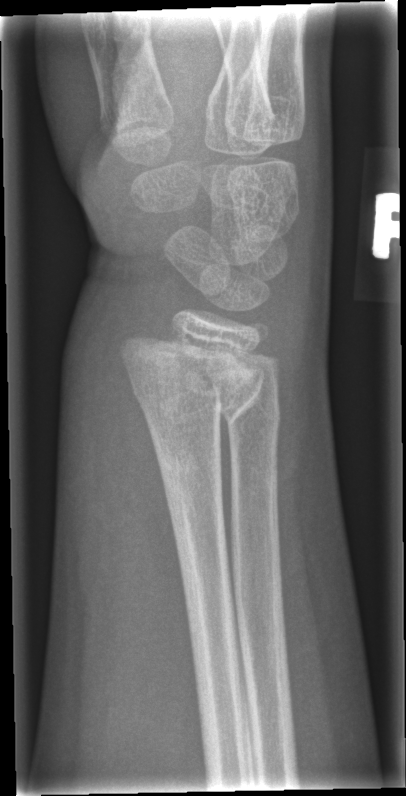

Right wrist X-ray | lateral | presentation radiograph | 406x796.
AO/OTA = 23r-E/2.1; 23u-M/2.1
Fx = 2 @ <113,325>-<261,431> <223,387>-<285,442>
Pronator quadratus fat-pad sign = <89,320>-<184,598>